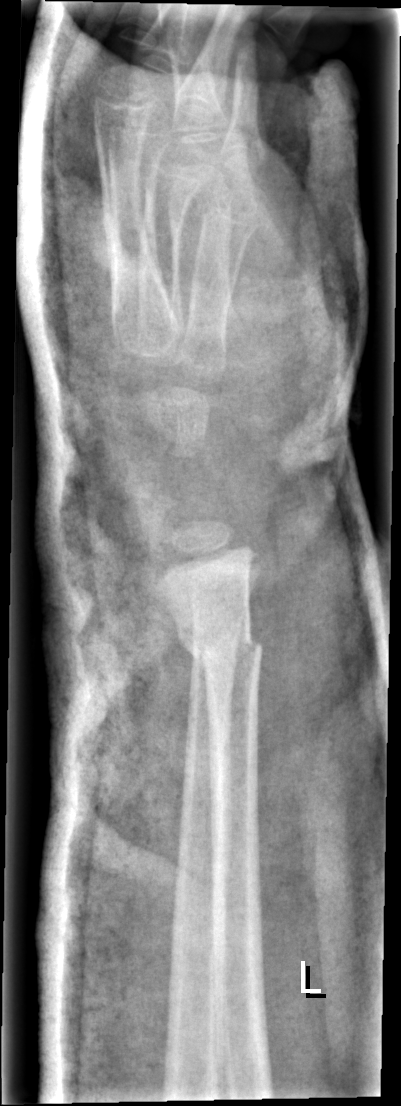 Lat projection, left wrist plain radiograph of the wrist, detector: Siemens, 401 x 1106 px —
AO classification = 23r-M/3.1
Fracture = 173 622 263 680